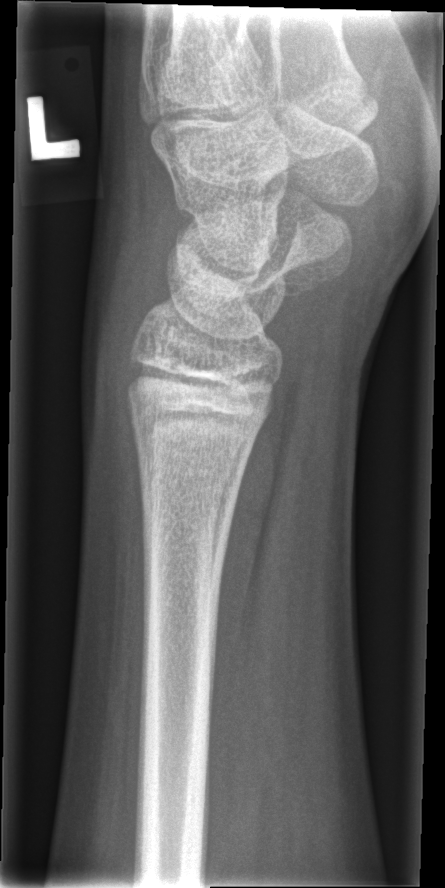
Lateral; L plain radiograph of the wrist; acquired on Siemens —
FINDINGS: Fx: none.